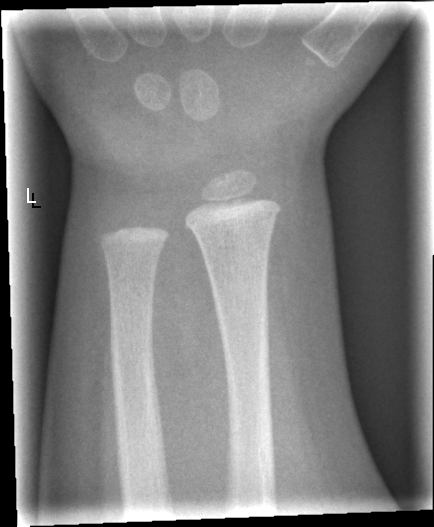 PA/AP projection; Lt wrist plain film; pediatric patient (female, age 1.8); Siemens —
No fracture annotation.